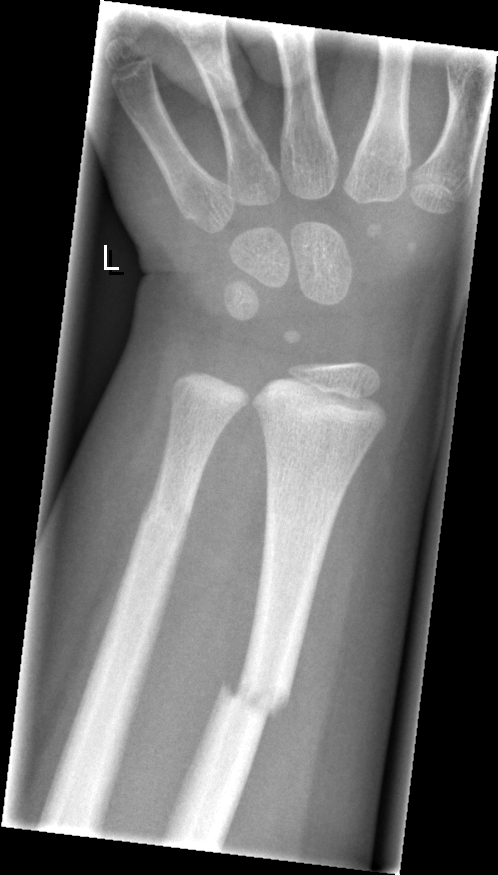

Frontal projection · left pediatric wrist radiograph · 3.9y F · initial study · 71.7 mm image width:
Bone fractures — 215,668,295,727
  132,486,197,551.